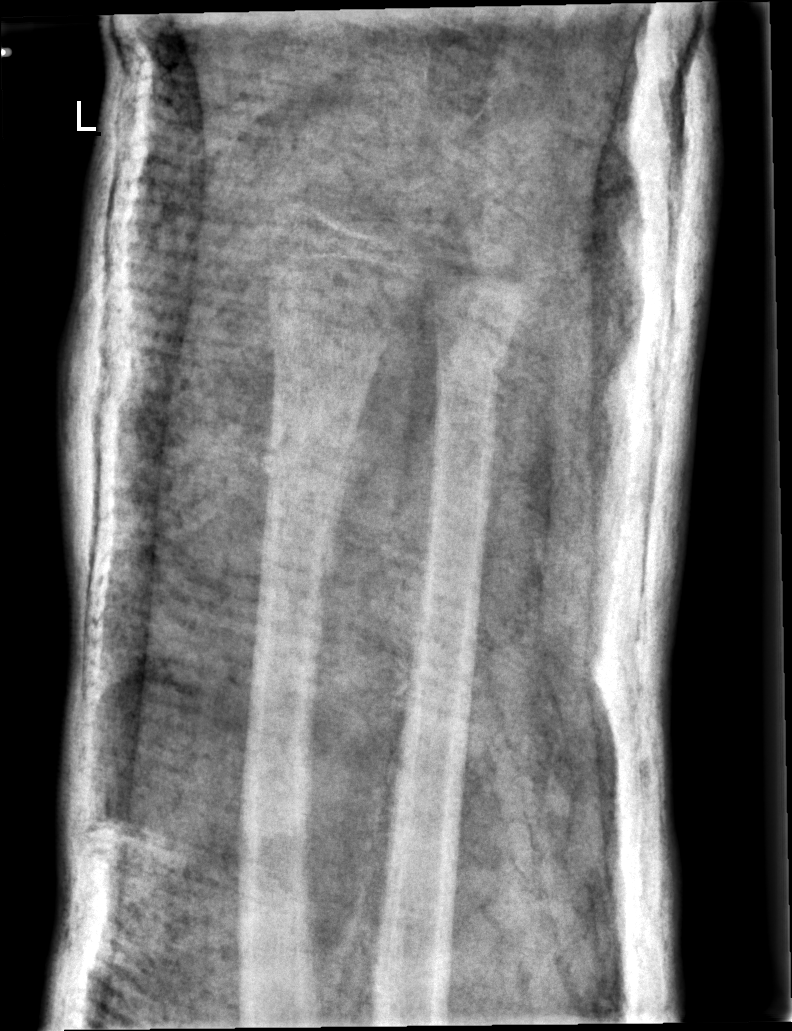
L wrist plain film | frontal | pediatric patient (male, age 7.9) | cast present | image size 792x1031
Fractures — 258 407 361 489; 428 341 514 404.